L wrist X-ray | lateral projection | age 2.6 y, female | acquired on Siemens | 351 by 542 pixels: 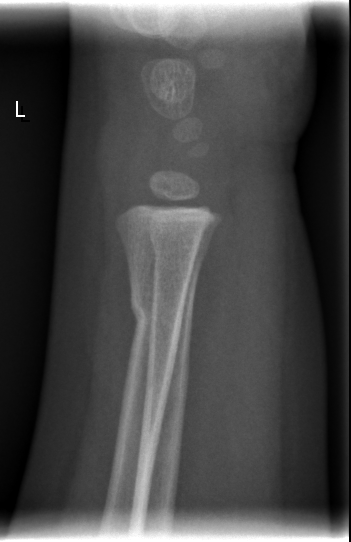
- Fx: (left=124, top=289, right=196, bottom=344), (left=147, top=221, right=213, bottom=273).
- AO code 23-M/2.1.